Lat projection · Lt wrist XR · pediatric patient (girl, age 13.4) · initial study
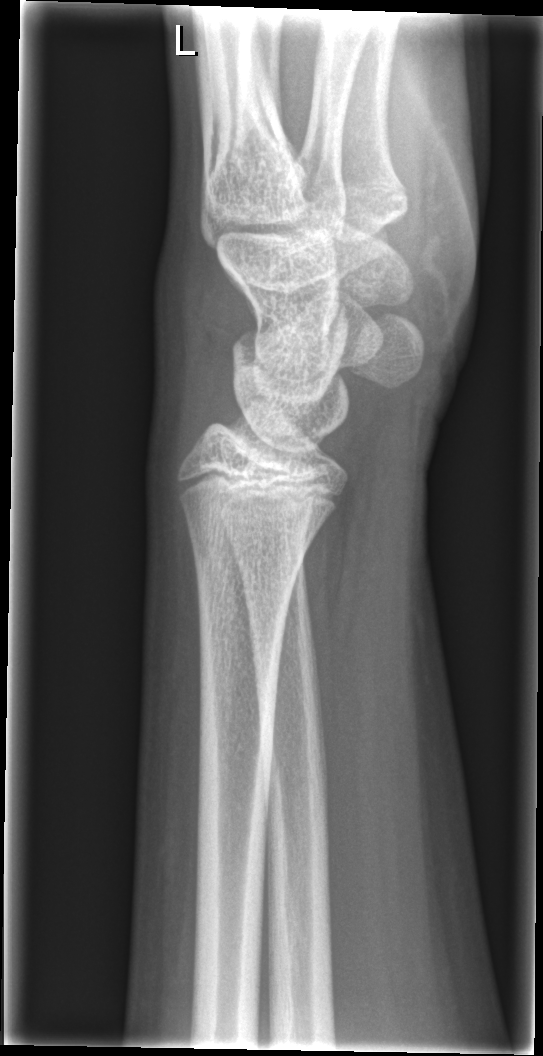 FINDINGS: No fracture bounding box.